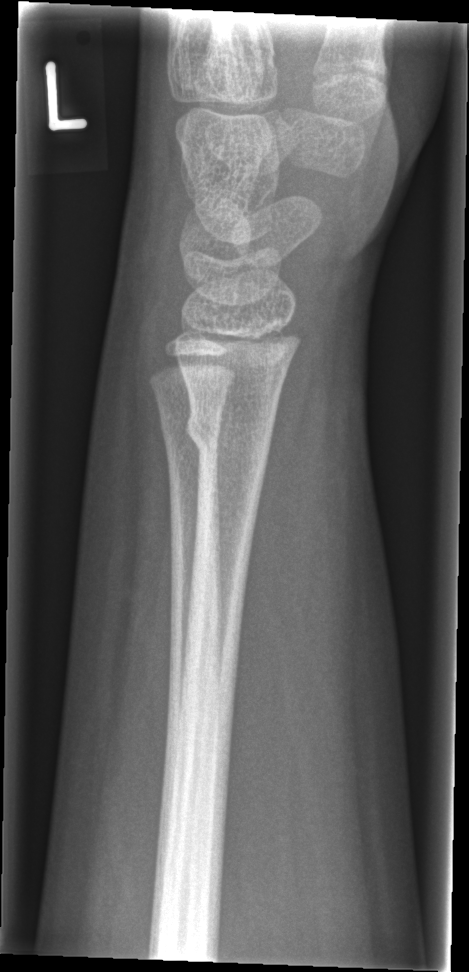 Lat view; left wrist XR; presentation radiograph; Siemens; image 67.5 mm wide —
{"fracture": "<179,403>-<282,467>", "ao": "23-M/2.1"}